Rt plain radiograph of the wrist, obl view, 11.5-year-old male, acquired on Siemens 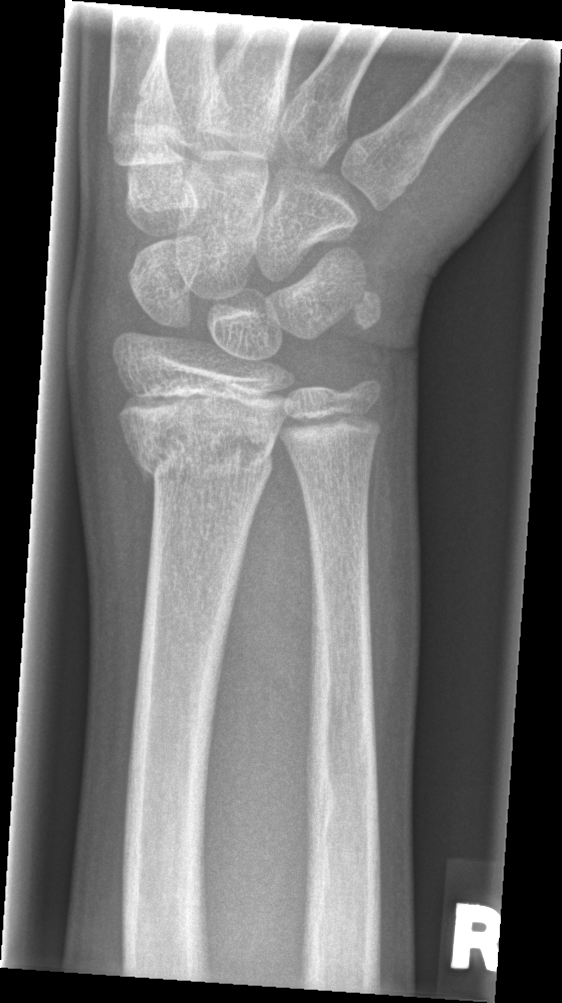 FINDINGS: One bone fracture at (left=117, top=402, right=285, bottom=499). Fracture classified AO/OTA 23r-M/3.1.